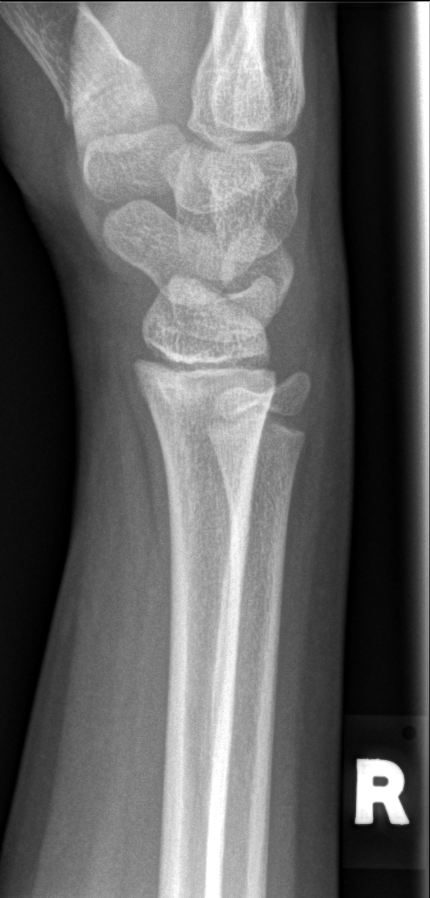
Lat projection · right wrist XR · image size 430x898:
Fx: none.